Left wrist plain film · PA · image size 648x954:
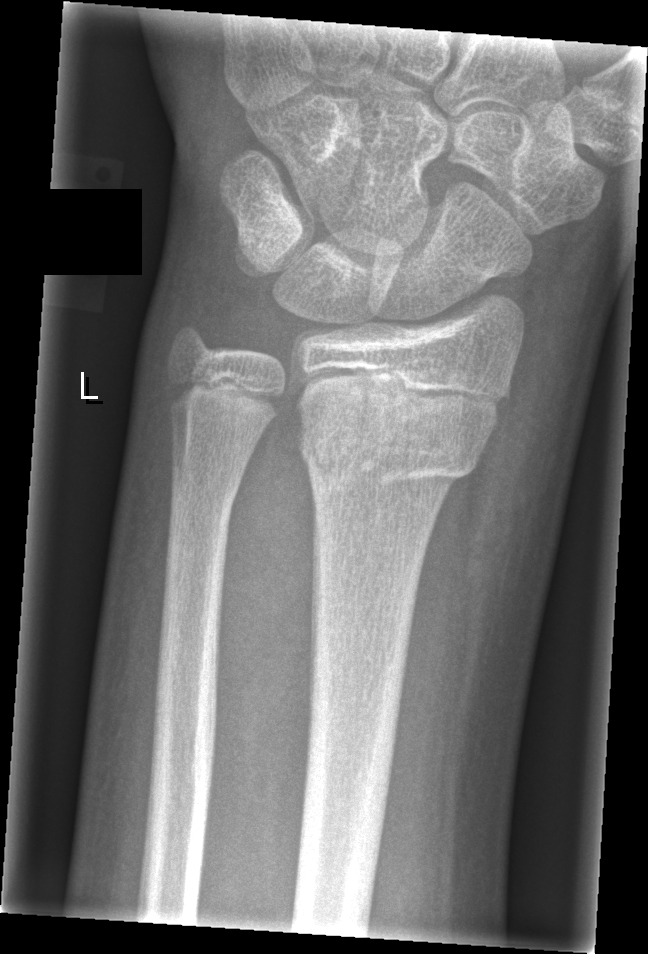 Findings: Two Fx at (left=301, top=375, right=505, bottom=493) (left=166, top=454, right=247, bottom=517).